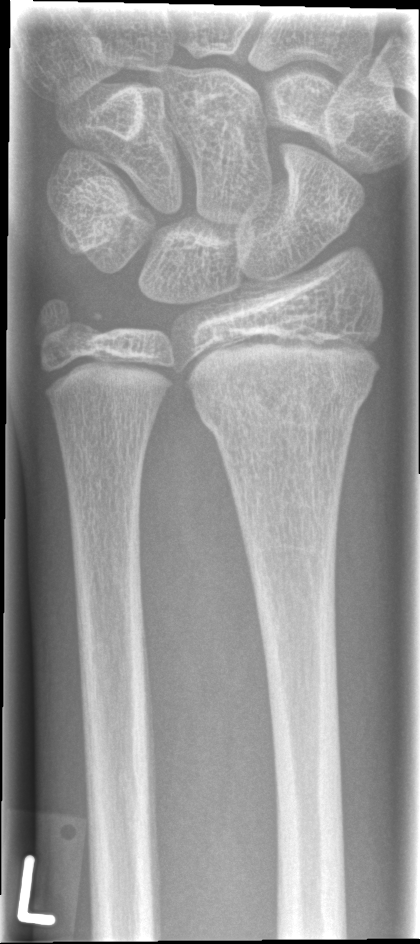
AP view; left wrist X-ray —
Fracture: 195 366 374 445
  35 298 110 336.
AO code 23r-M/3.1; 23u-E/7.